Right wrist X-ray · AP view 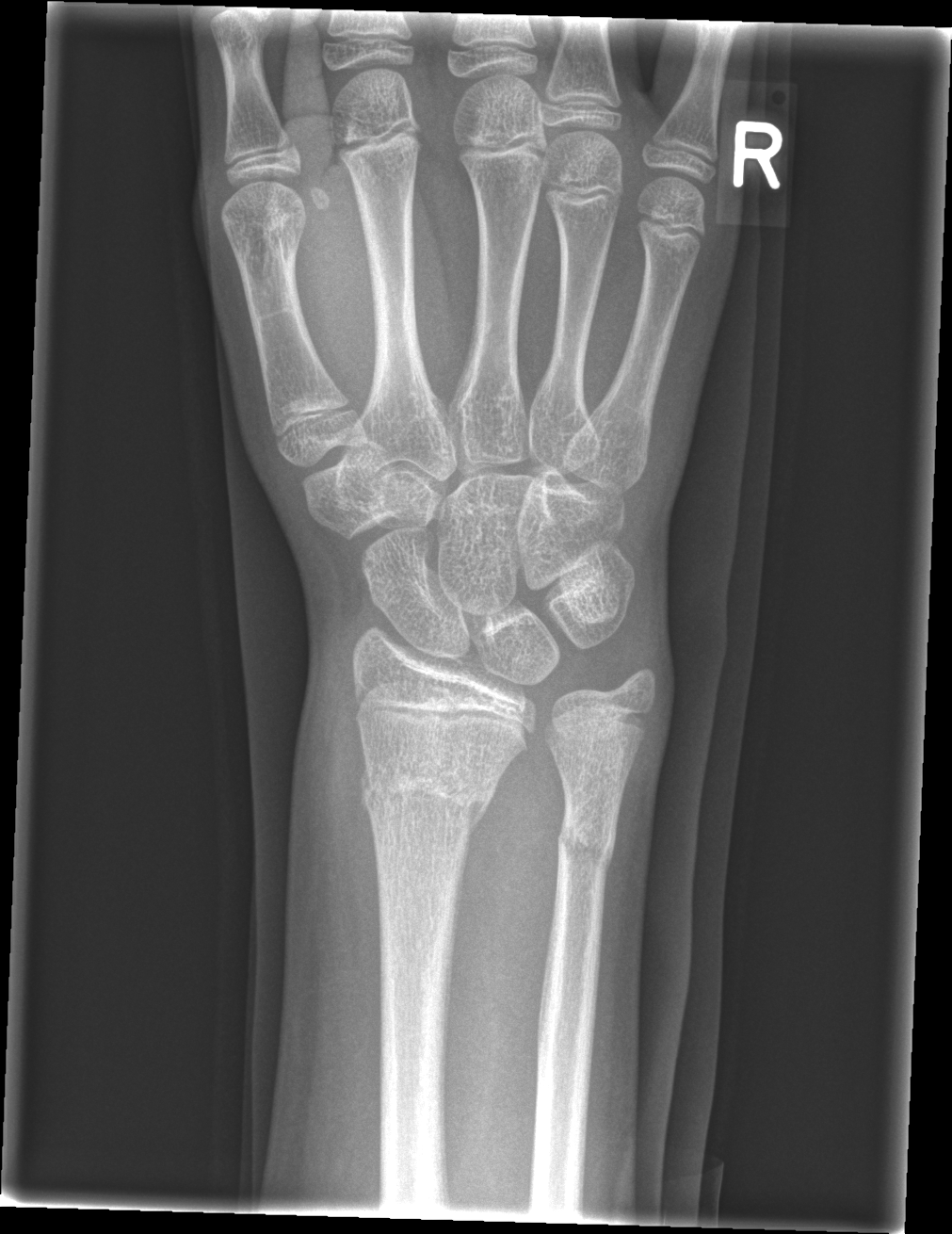 • Bounding boxes in image-pixel xyxy.
• Bone fracture identified at [357, 747, 500, 847] [552, 808, 622, 887].
• AO/OTA classification: 23-M/3.1.